Lateral · Lt wrist radiograph · pediatric patient (male, age 9.8)

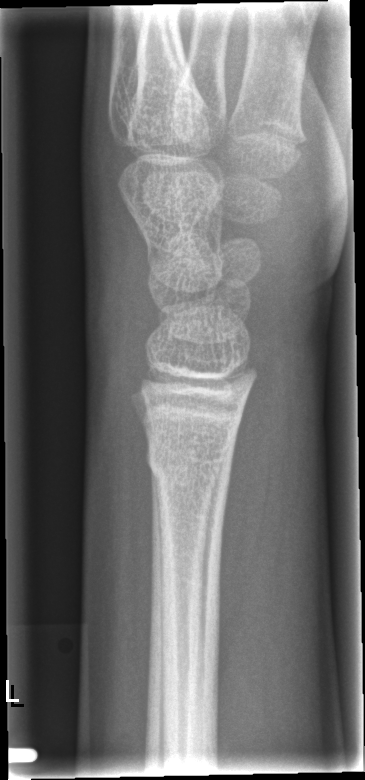
Findings: AO code 23r-M/2.1. One Fx at 142,435,235,496.